PA/AP | L wrist plain film | pediatric patient (girl, age 11.4) | acquired on Siemens:

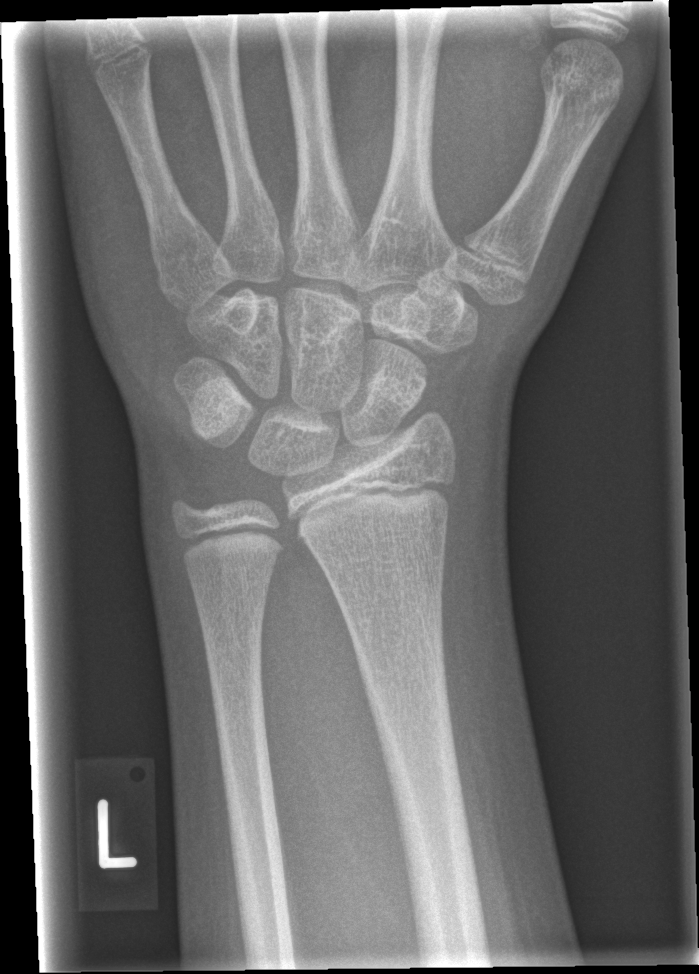

- Fracture: none labeled.